Frontal view; right wrist plain film; female, 8.3 yo

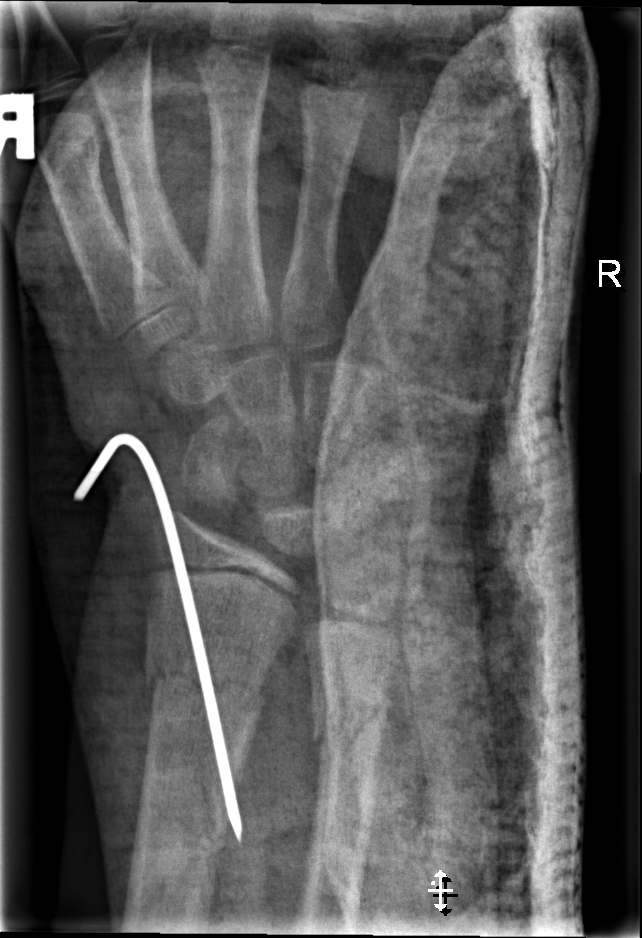
FINDINGS: Fx: 139,654,268,723
  307,691,392,748. Metal: 74,433,244,846.